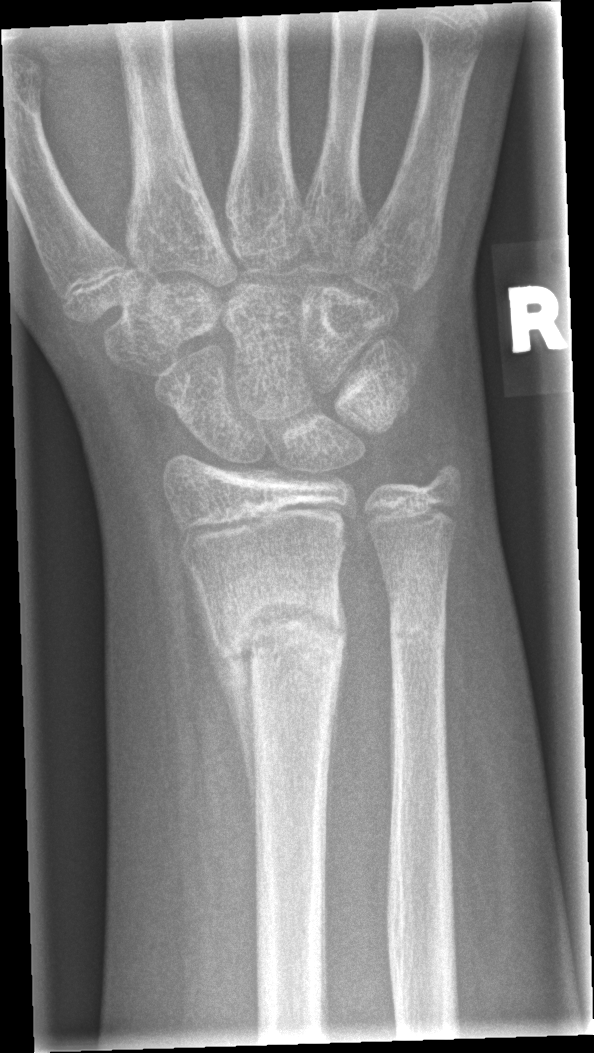

Rt pediatric wrist radiograph; AP view; pediatric patient (boy, age 12); follow-up study; 594 x 1053 px
- Bone fractures — [x1=208, y1=582, x2=354, y2=685], [x1=385, y1=593, x2=453, y2=667].
- Decreased bone density (osteopenia).
- AO/OTA classification: 23r-M/3.1.
- Periosteal new bone identified at [x1=191, y1=569, x2=259, y2=872].